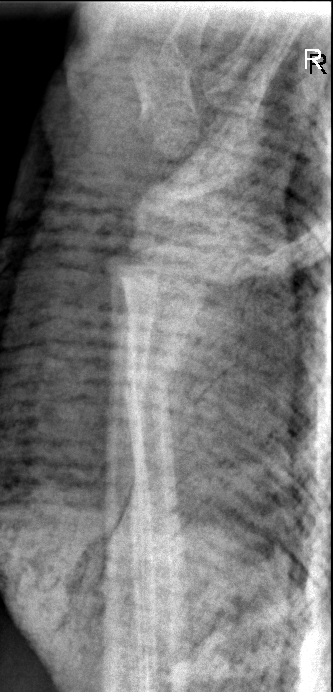

Lateral view · right wrist pediatric wrist radiograph:
FINDINGS — Fx — [111, 353, 187, 415].